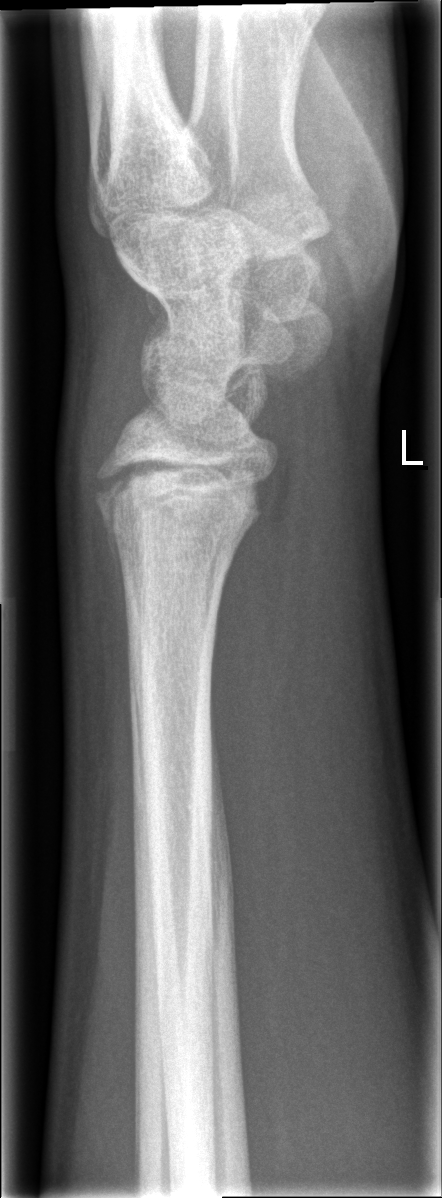 Lateral view | Lt wrist radiograph | follow-up study | image 63.6 mm wide | image size 442x1198:
{"_coords": "boxes as x1,y1,x2,y2 (top-left / bottom-right, pixel units)", "fracture": "(90, 458, 271, 551)"}